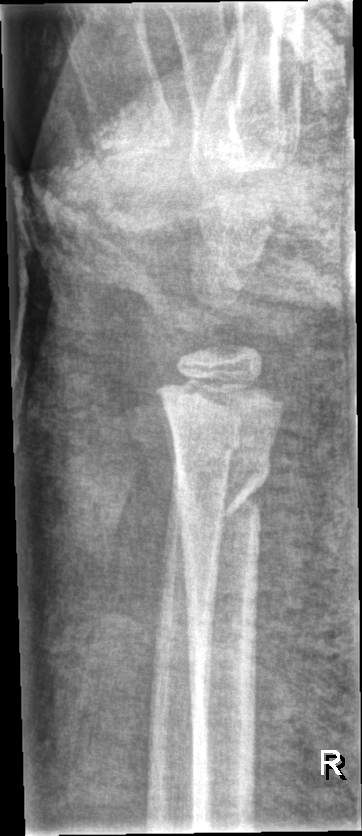
Lat · R plain radiograph of the wrist · male, 5.9 yo · acquired on Siemens —
fracture: 1 @ (left=167, top=461, right=275, bottom=532)
AO code: 23r-M/3.1; 23u-M/2.1